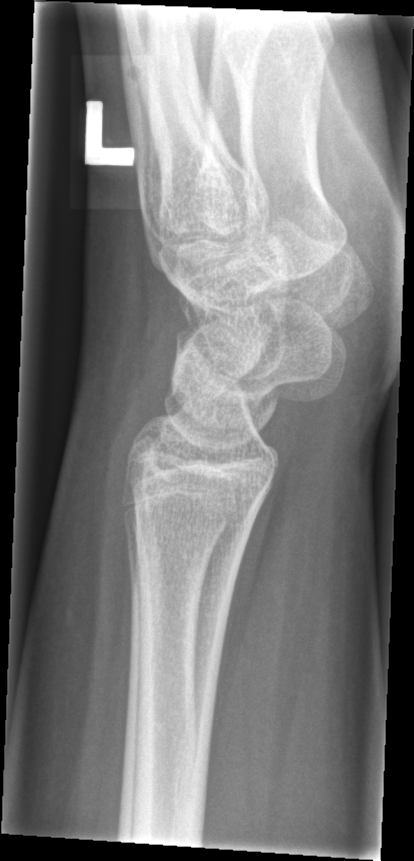
Lt pediatric wrist radiograph · lateral projection · 414 x 861 px —
Q: Locate any fractures.
A: Fx: none